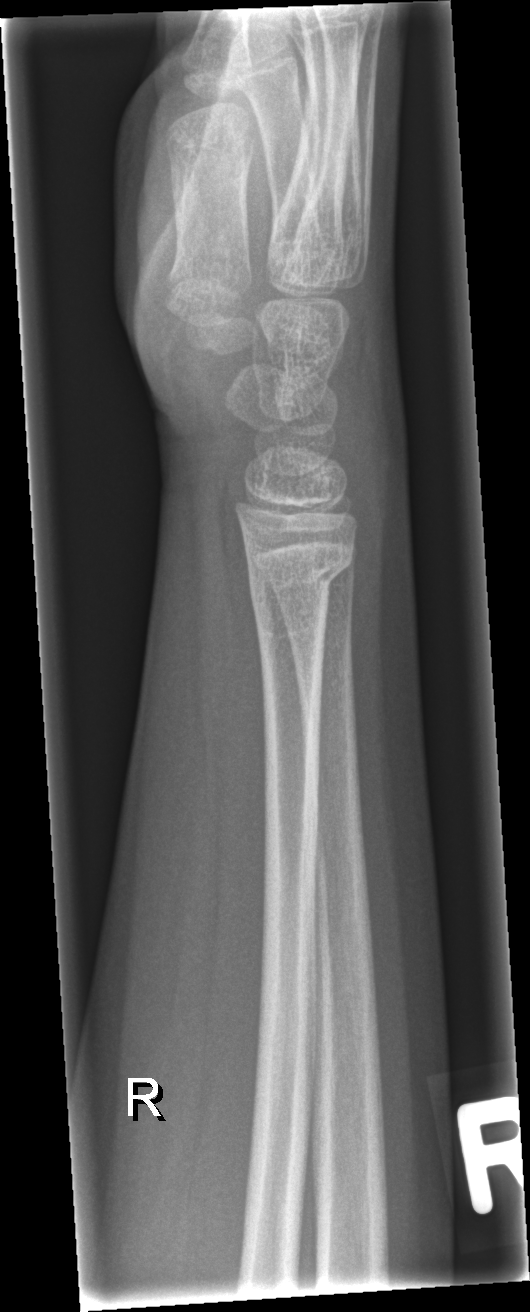
Right wrist XR; lateral; 8.5y F:
AO code = 23r-M/2.1
Bone fracture = [239, 550, 359, 611]